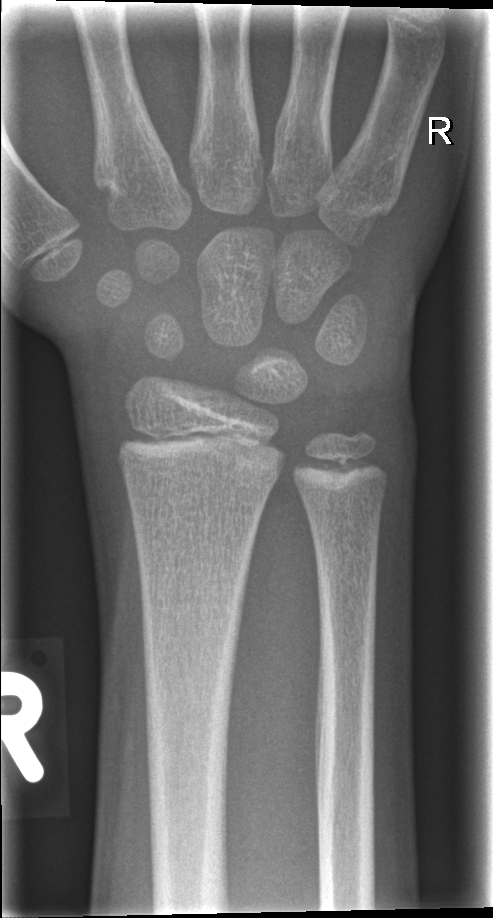

Posteroanterior projection | right wrist radiograph | 493 x 918 px —
FINDINGS — Fx: none.